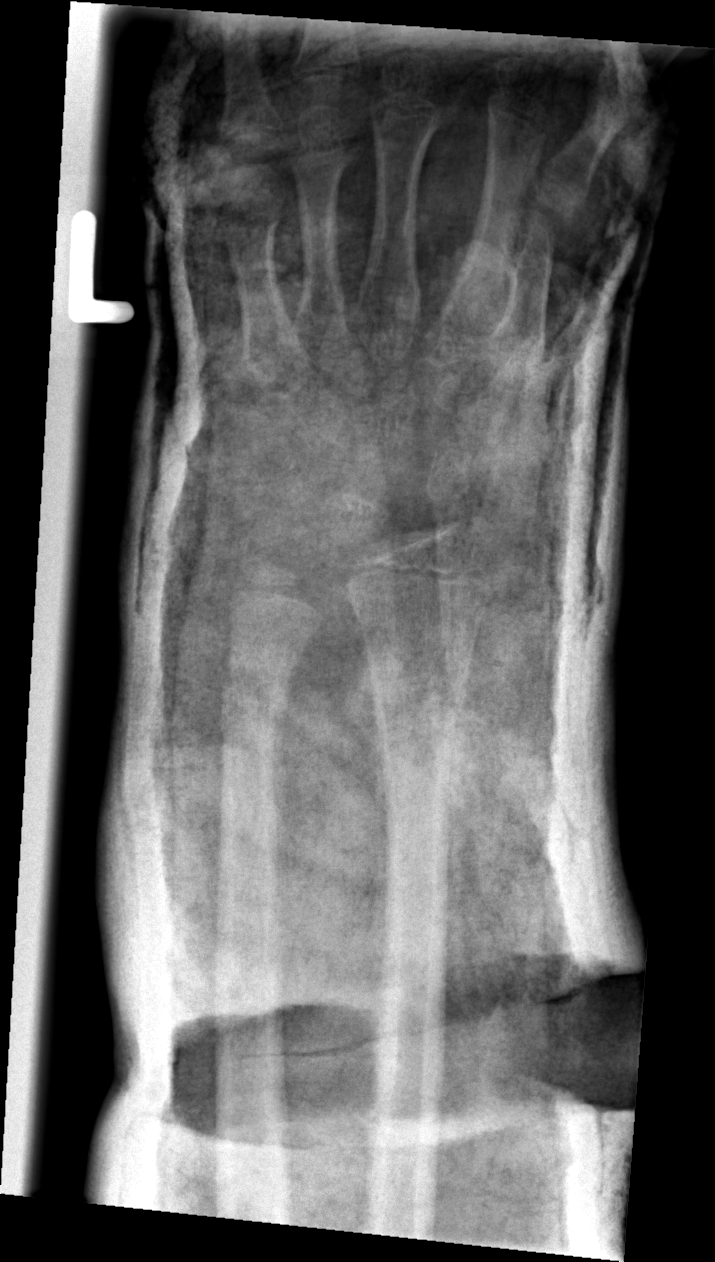
L pediatric wrist radiograph · PA/AP view · follow-up study
AO code: 23-M/3.1
fracture: present but not clearly seen in this view
periosteal new bone: [x1=343, y1=616, x2=392, y2=1048] [x1=447, y1=670, x2=484, y2=909]